Right wrist XR | lateral view | 392 x 746 px:

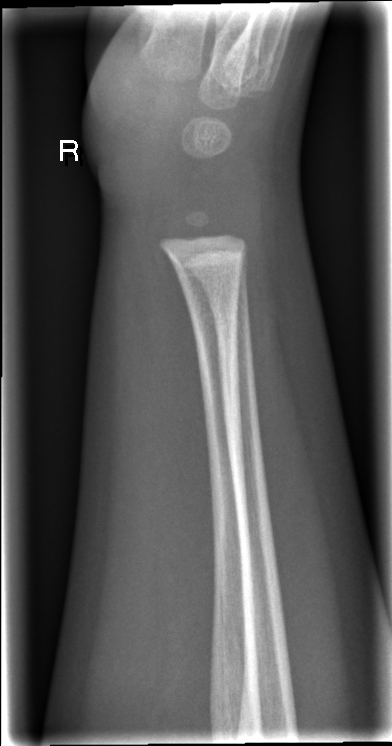
• No fracture annotation.